Posteroanterior projection | L wrist plain film | follow-up | image width 95.8 mm

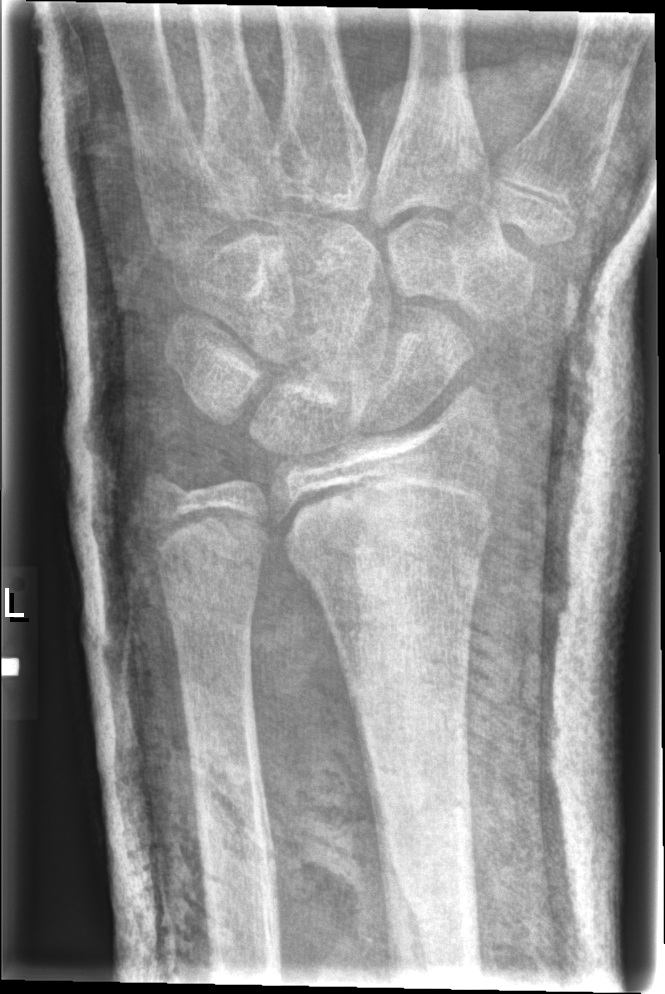

Coordinates are [x1, y1, x2, y2] in image pixels.
One fracture at [x1=283, y1=512, x2=486, y2=617].
AO code 23r-E/2.1.